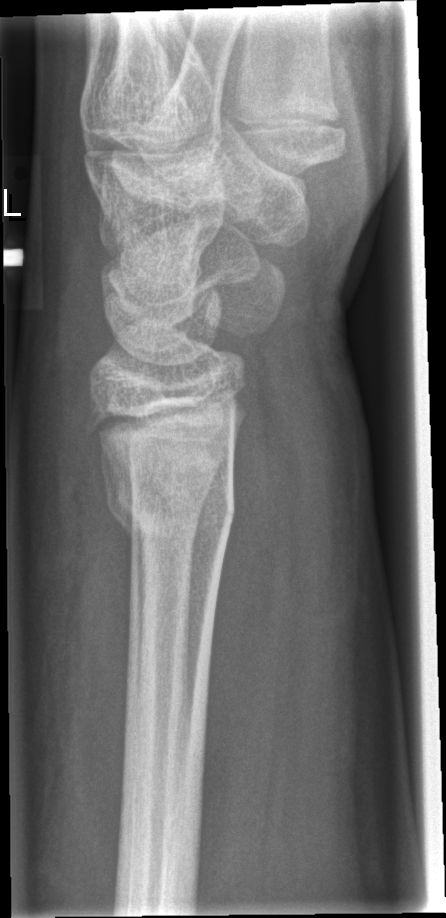

Lt wrist X-ray · lat · 13.3-year-old boy
Boxes as x1,y1,x2,y2 (top-left / bottom-right, pixel units). Fracture identified at [x1=102, y1=480, x2=240, y2=558]. One soft-tissue swelling at [x1=16, y1=370, x2=130, y2=852]. AO code 23r-M/3.1; 23u-E/7. One positive pronator fat-pad sign at [x1=201, y1=418, x2=301, y2=859].